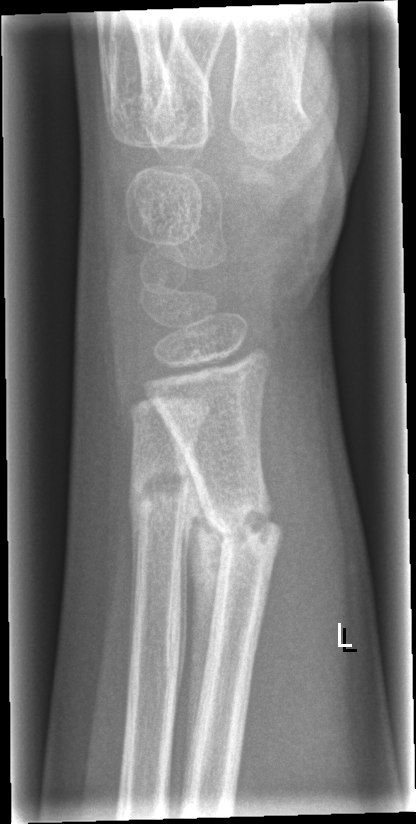 Lateral view · L wrist plain film · follow-up
Boxes as x1,y1,x2,y2 (top-left / bottom-right, pixel units). Periosteal thickening — <163,420>-<226,783>, <173,473>-<193,710>, <128,485>-<139,684>. Fractures — <204,494>-<282,560>, <124,458>-<192,512>. AO code 23-M/3.1.